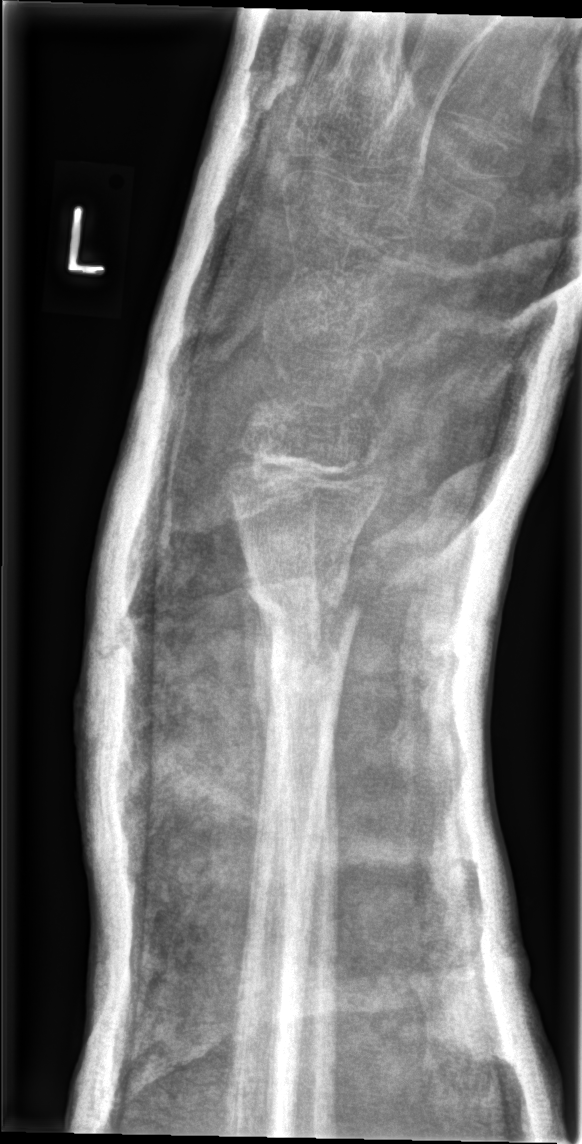 Left wrist XR, lateral, 11.5y M, in cast —
• AO/OTA classification: 23-M/3.1; 23u-E/7.
• Fracture — bbox(244, 575, 368, 648).
• One periosteal new bone at bbox(242, 561, 275, 912).
• Osteopenia.